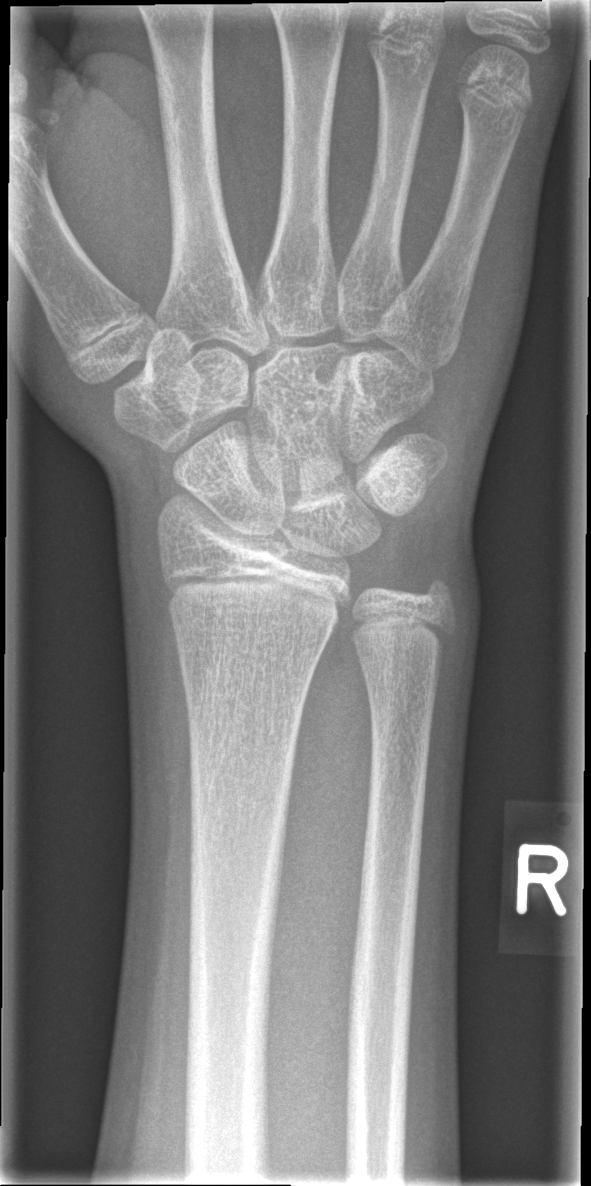
Right wrist plain film · PA/AP view · 11.1y F
Q: Any fracture seen?
A: No fracture bounding box